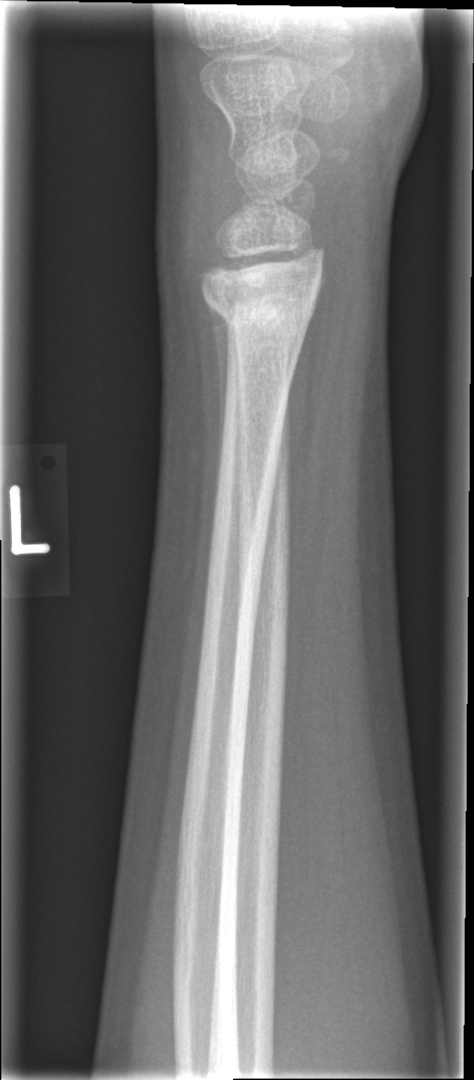
Left wrist X-ray; lateral; boy, 9.3 yo; 474x1080
Pixel coordinates, top-left origin, xyxy.
One periosteal reaction at 205 298 229 495.
Fx identified at 198 267 323 336.
AO code 23r-E/2.1; 23u-M/2.1.